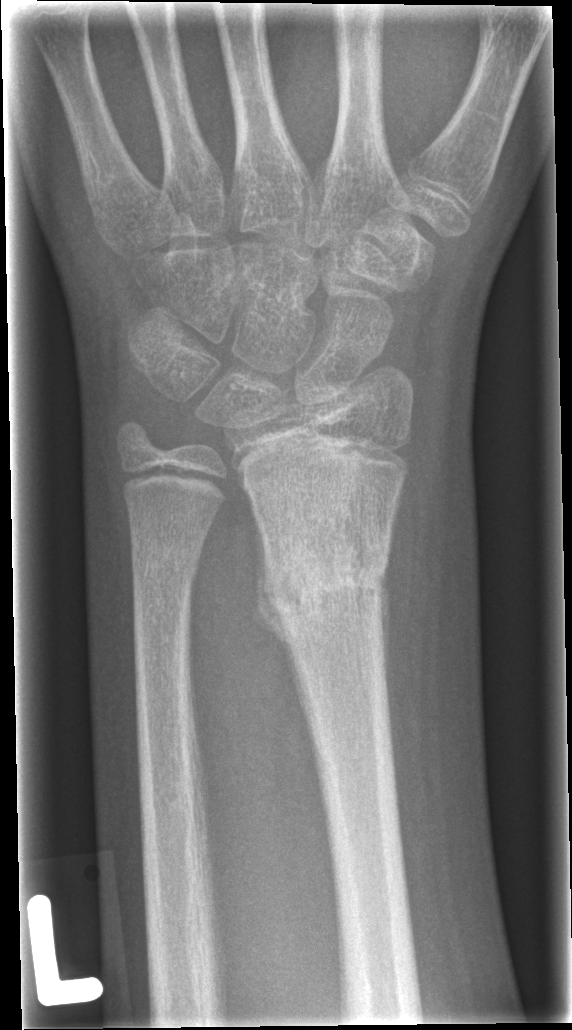 Lt wrist radiograph · posteroanterior view · 11.2y F:
Coordinates are [x1, y1, x2, y2] in image pixels.
Two bone fractures at bbox(258, 555, 391, 622); bbox(131, 548, 201, 595).
AO/OTA classification: 23r-M/3.1; 23u-M/2.1.
Periosteal new bone: bbox(253, 518, 286, 645); bbox(377, 569, 392, 659).
Decreased bone density (osteopenia).